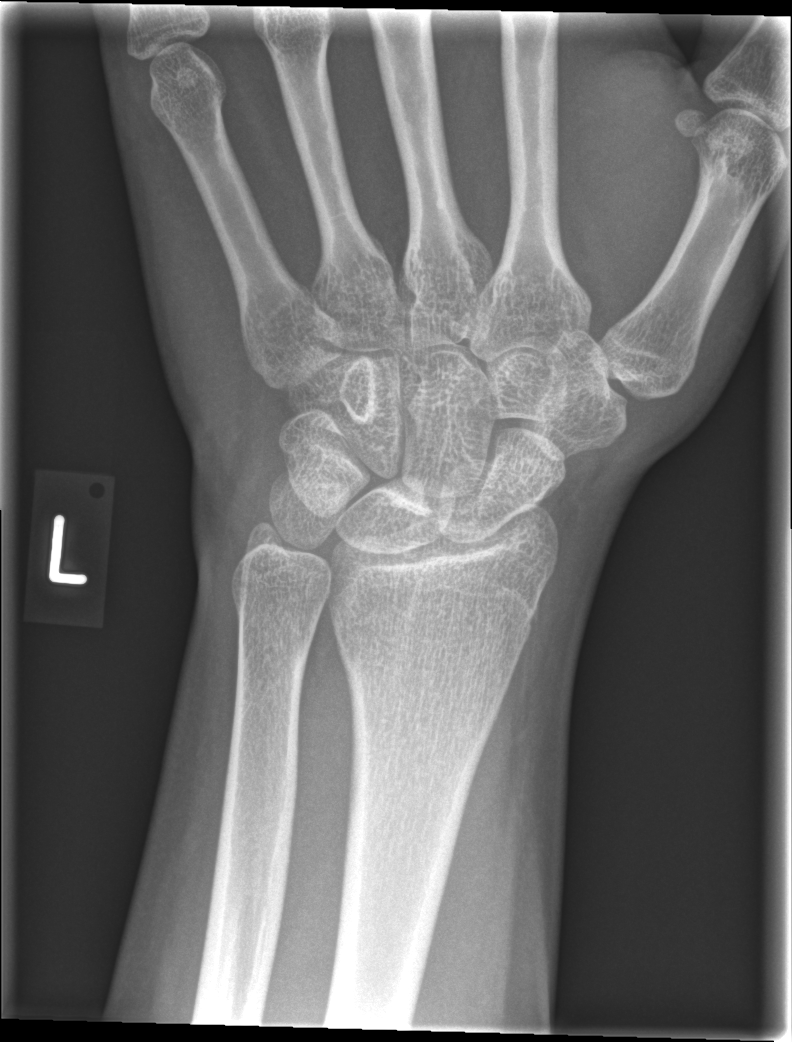
Lt wrist radiograph | AP | 114.0 mm image width:
Fracture = none labeled